Lt wrist X-ray · lat

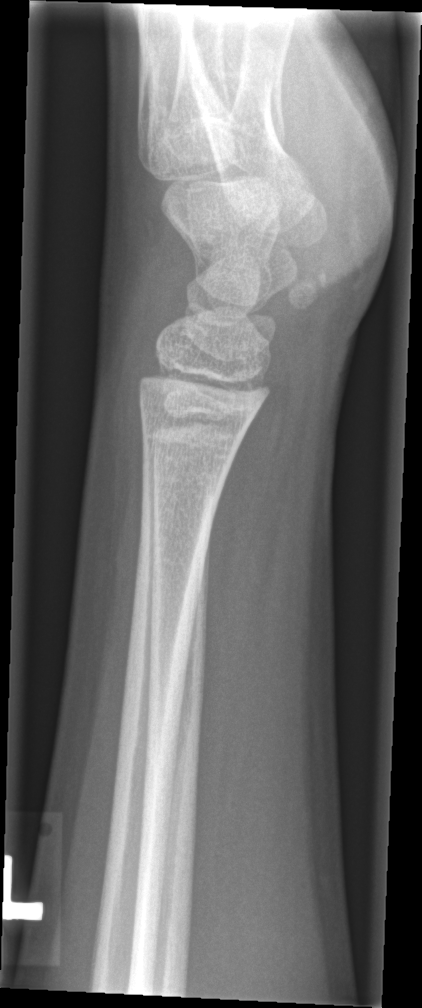 Fx = none labeled